Frontal; R wrist radiograph; age 10.7 y, female
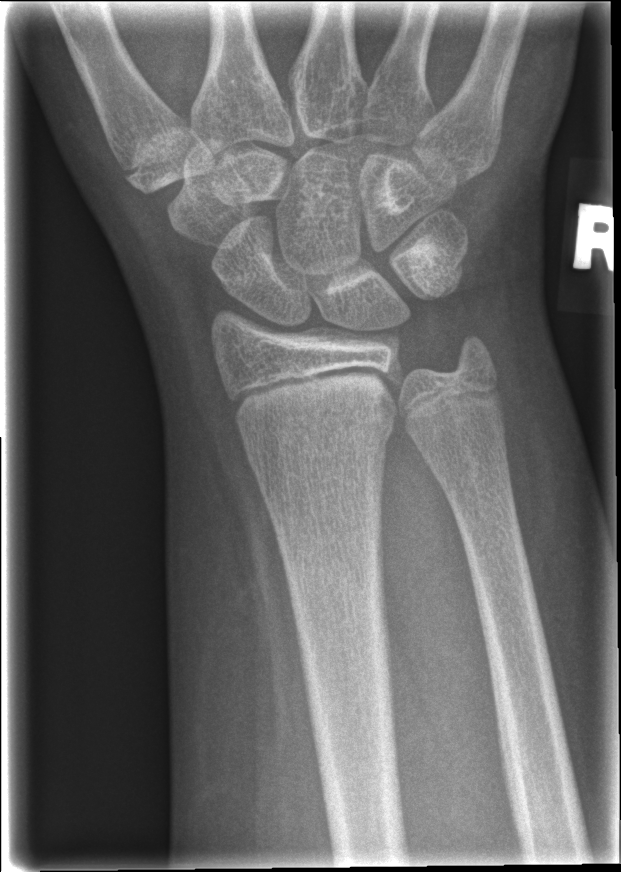

FINDINGS: Fracture classified AO/OTA 23r-M/2.1. One bone fracture at bbox(240, 397, 395, 479).